Lat · L wrist X-ray · initial study · Siemens · 514 by 781 pixels. 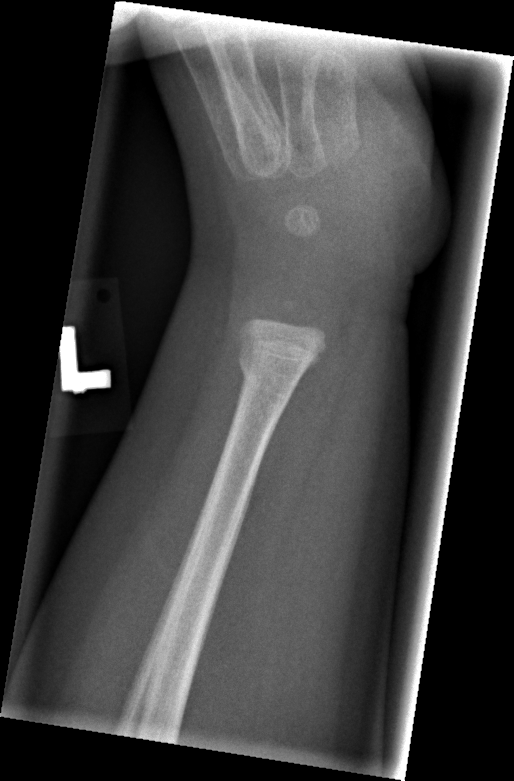 • Fracture identified at [234, 341, 302, 410].
• AO/OTA classification: 23r-M/2.1.